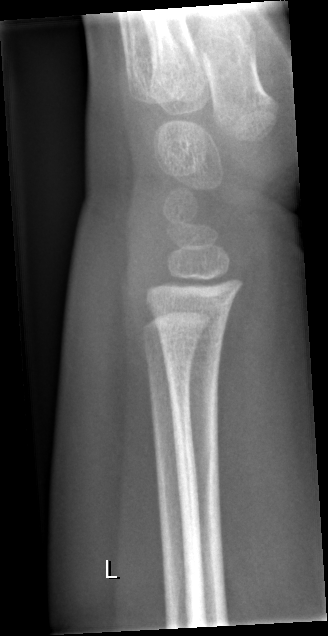
Lateral view, L wrist plain film, age 3.2 y, female, 328x636:
No fracture annotation.